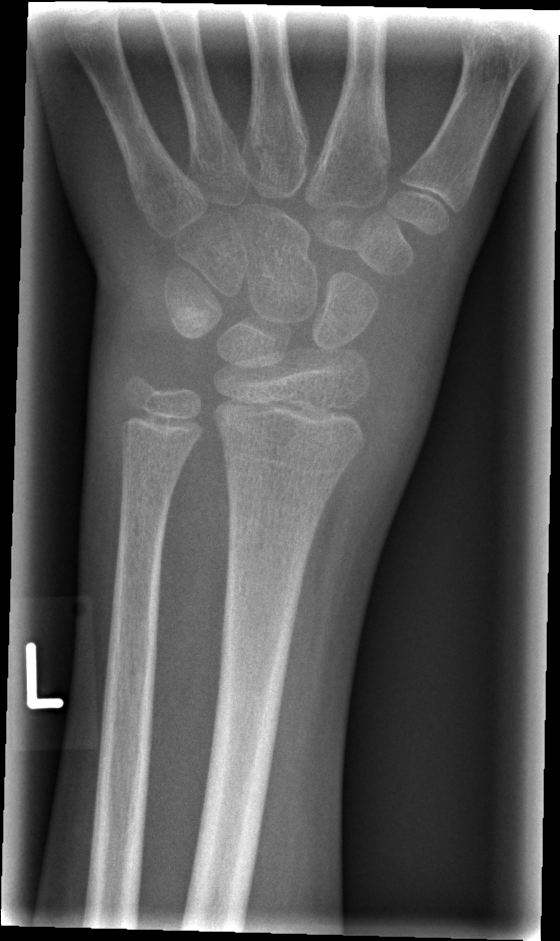

Left wrist plain radiograph of the wrist; PA; follow-up —
- No fracture annotation.
- Decreased bone density (osteopenia).